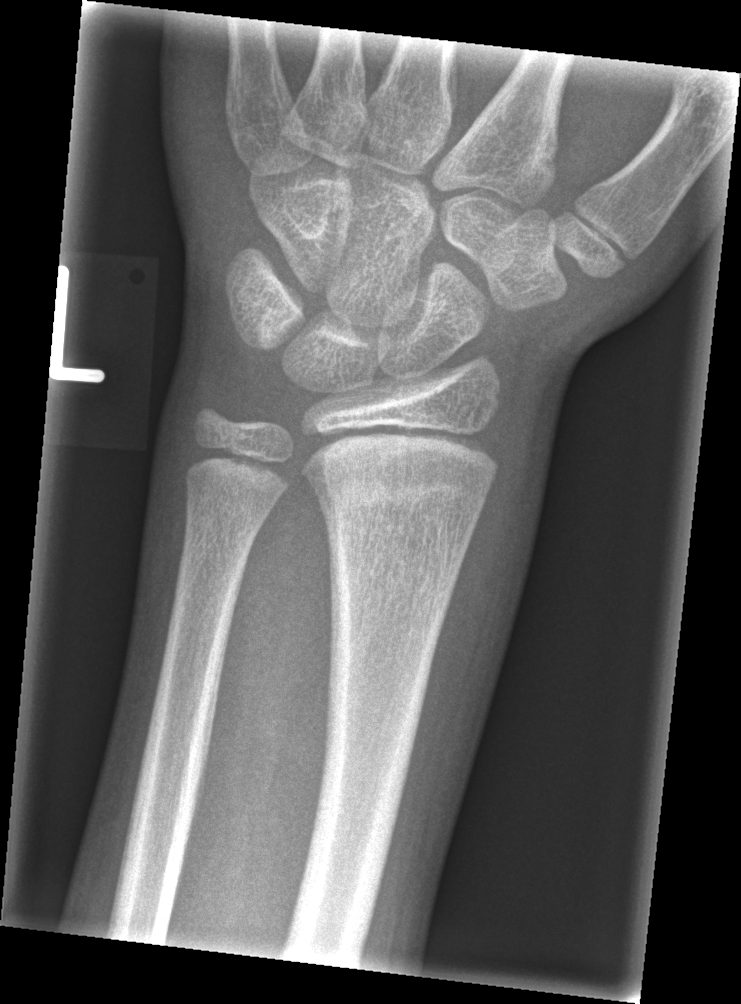

PA view, left pediatric wrist radiograph, 11.8y M, index exam.
  # coordinates are [x1, y1, x2, y2] in image pixels
  fracture: 1 @ bbox(305, 449, 493, 525)